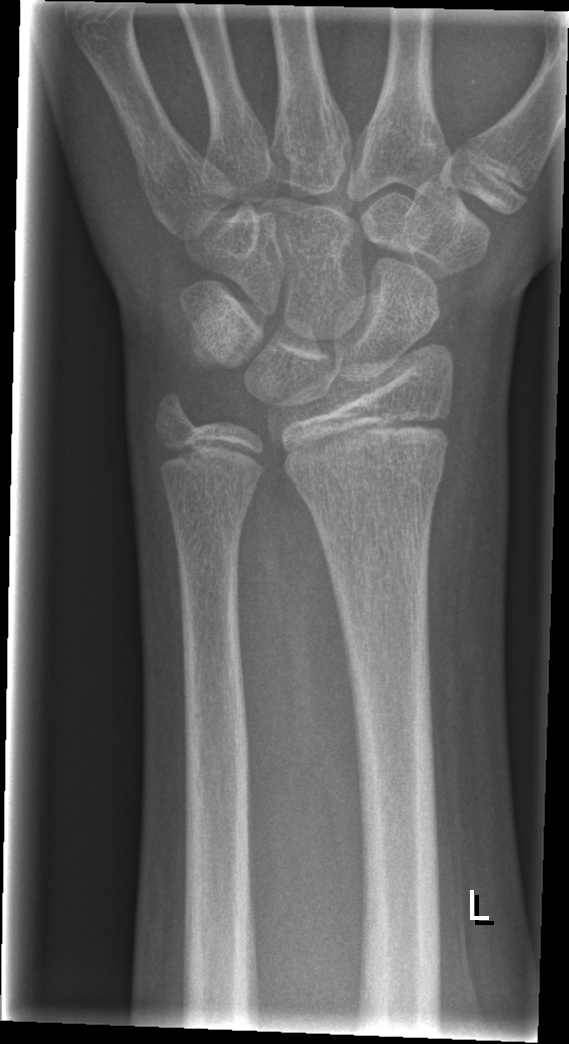
Lt wrist X-ray; PA projection —
FINDINGS: (bounding boxes in image-pixel xyxy) Bone fracture — [x1=291, y1=450, x2=448, y2=510]. Fracture classified AO/OTA 23r-M/2.1.